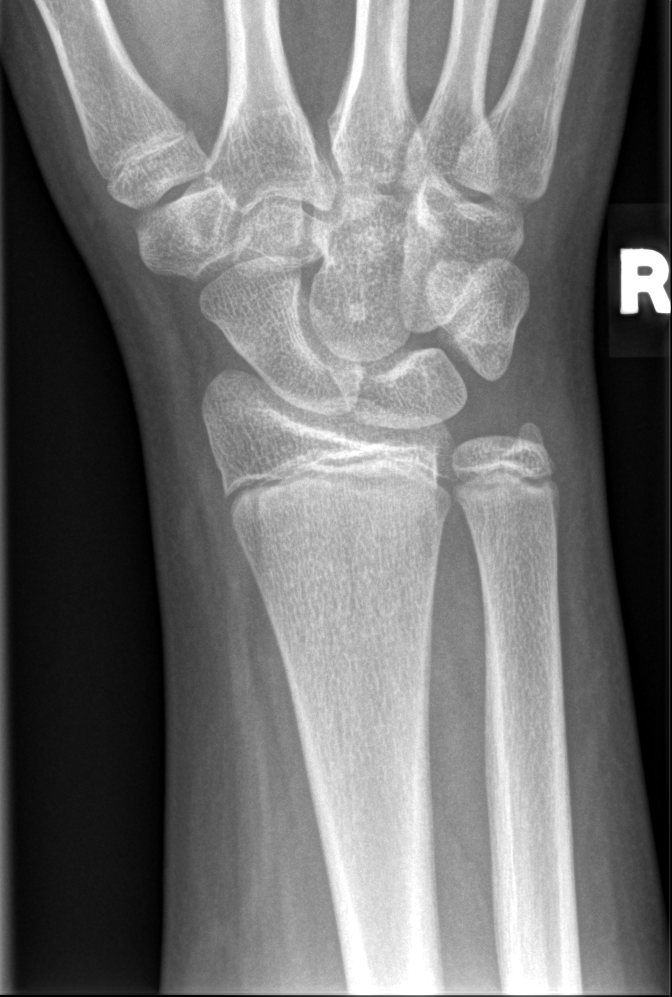

Right pediatric wrist radiograph; PA/AP; detector: Siemens —
Q: Is there a fracture?
A: No fracture annotation